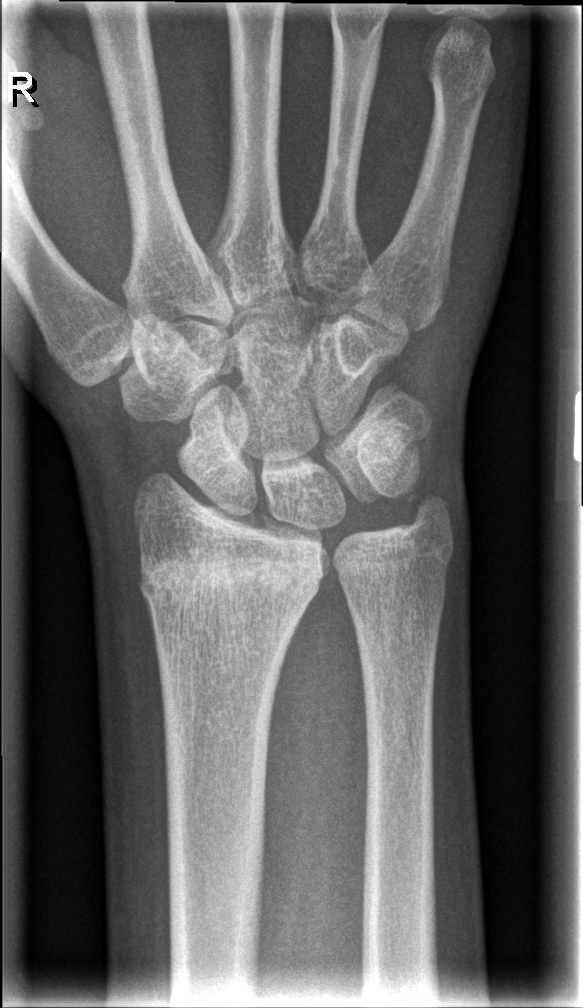

Right plain radiograph of the wrist, PA view, pediatric patient (female, age 16.4) —
Q: Is there a fracture?
A: Bone fracture: bbox(131, 521, 328, 617); bbox(401, 487, 457, 541)